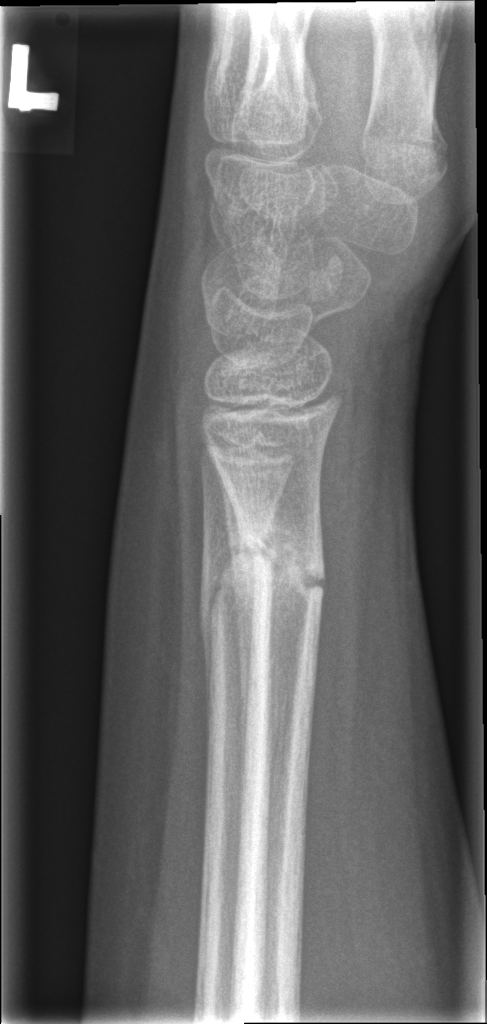
Lat, left wrist plain film, follow-up study, 70.1 mm image width —
Q: Locate any fractures.
A: Fractures — bbox(231, 533, 331, 616); bbox(193, 532, 263, 629)
Q: Is there periosteal reaction?
A: Periosteal reaction: bbox(220, 473, 256, 785)
Q: What is the AO/OTA classification?
A: Fracture classified AO/OTA 23-M/3.1